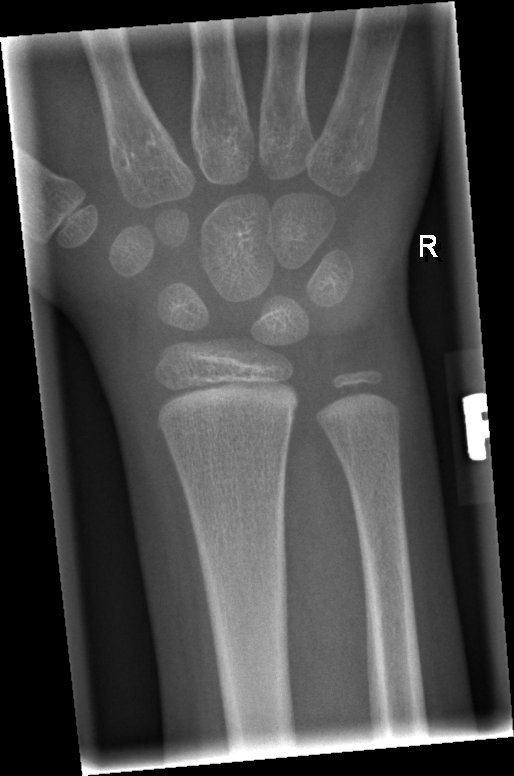 R wrist plain film · PA/AP · 514 by 776 pixels.
• Fracture: none labeled.